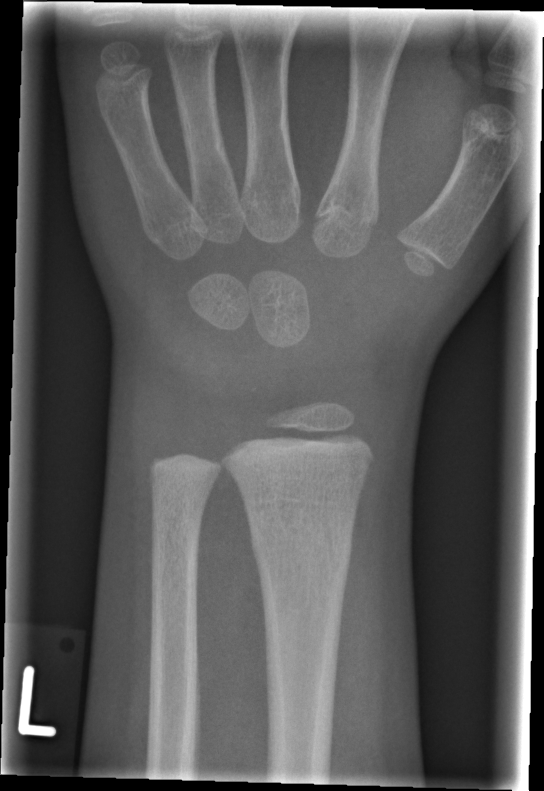
AP view · L wrist XR · pediatric patient (male, age 6.4) · Siemens —
Fx: 247 506 358 573